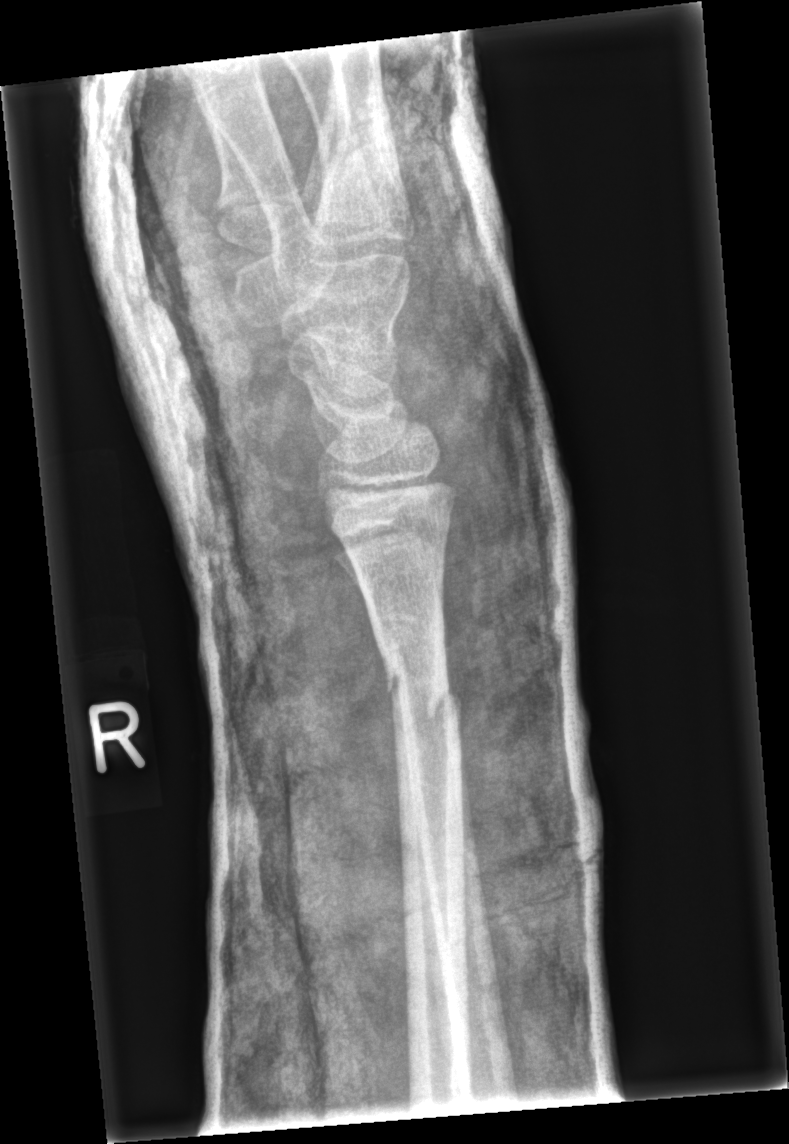
R wrist XR · lat · boy, 10.9 yo · cast present · image 113.6 mm wide
AO/OTA classification: 23r-M/3.1; 23u-M/2.1.
One bone fracture at bbox(377, 638, 460, 721).